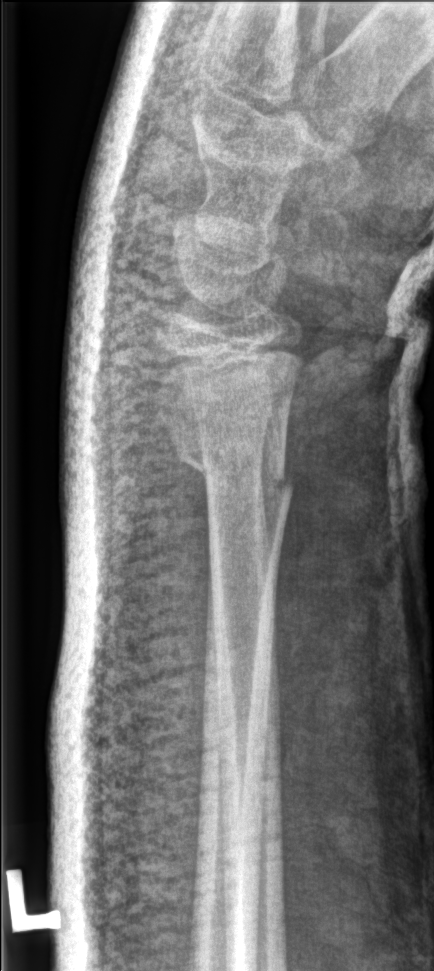
Lateral view | L wrist plain film | follow-up —
- Fx — 170 437 297 511.